Left wrist X-ray, lat view, image 104.4 mm wide:

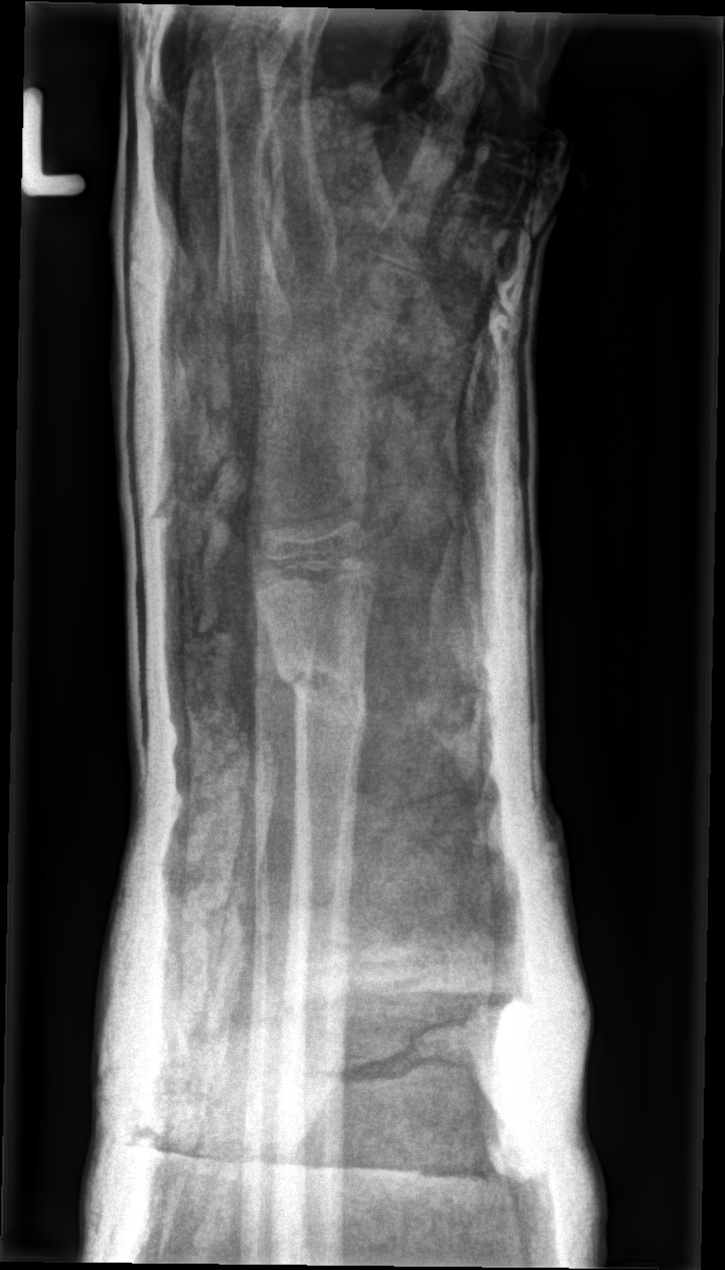

FINDINGS — (pixel coordinates, top-left origin, xyxy) Fracture classified AO/OTA 23-M/3.1. Fx identified at [270, 645, 371, 751].